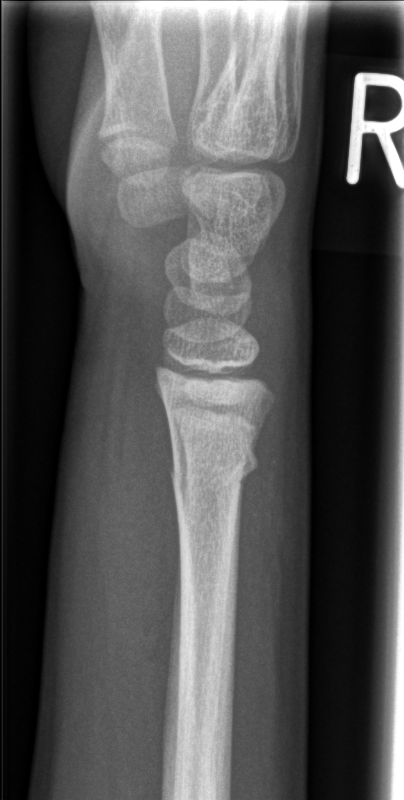 Lat view · R pediatric wrist radiograph · acquired on Siemens · image size 404x800:
Findings: Bone fracture — bbox(168, 433, 261, 492). Positive pronator fat-pad sign identified at bbox(114, 298, 183, 735). Fracture classified AO/OTA 23r-M/3.1.